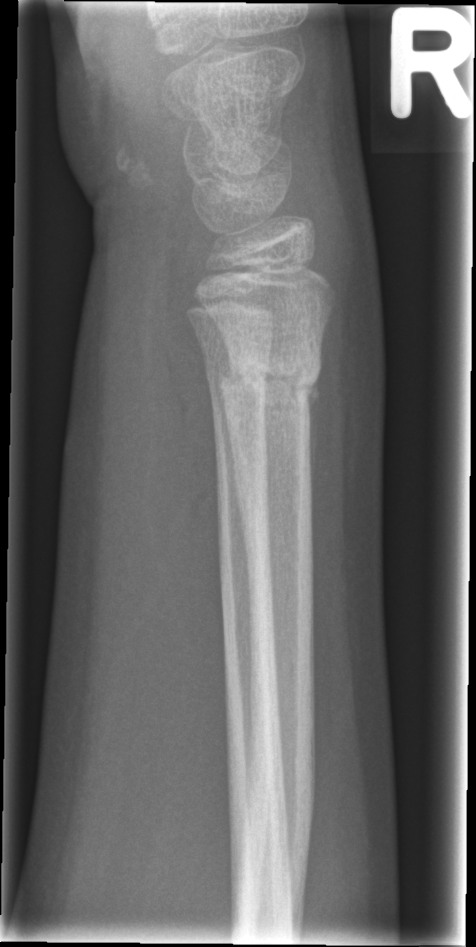
Rt plain radiograph of the wrist | lat projection | 476x947:
Findings: (bounding boxes in image-pixel xyxy) Fx — bbox(216, 348, 325, 410). Periosteal thickening — bbox(307, 371, 321, 501). Reduced bone mineral density.